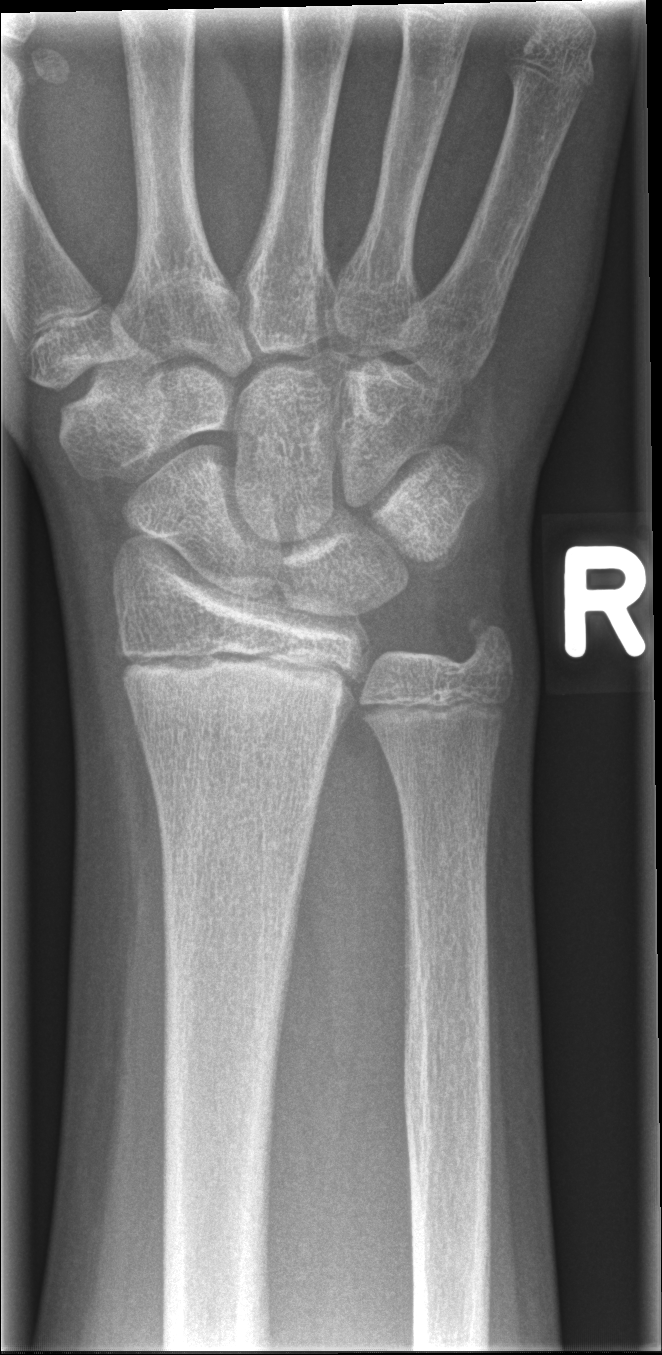 AP view · Rt wrist radiograph · 662 x 1355 px:
fracture: 1 @ (left=456, top=606, right=519, bottom=679)